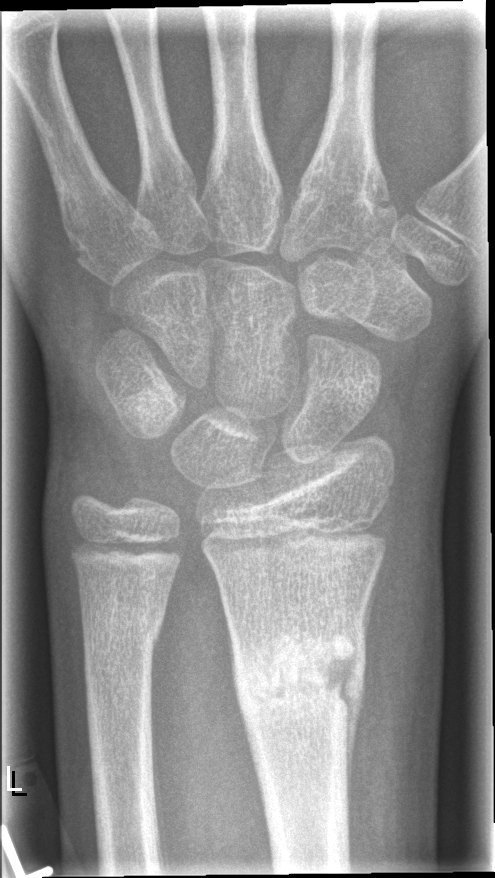
Lt plain radiograph of the wrist · PA/AP projection · age 12.5 y, boy · 495x878
* Reduced bone mineral density.
* Periosteal reaction identified at [x1=341, y1=574, x2=378, y2=859].
* Fx identified at [x1=233, y1=611, x2=368, y2=729]; [x1=79, y1=602, x2=165, y2=656].